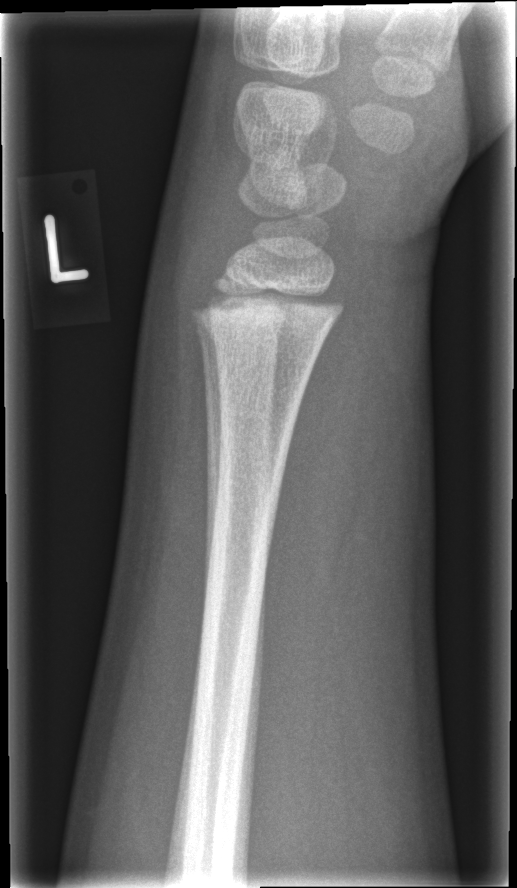

Lat; left wrist radiograph; equivocal findings; image 74.4 mm wide; 517 by 888 pixels —
FINDINGS — No Fx annotated.